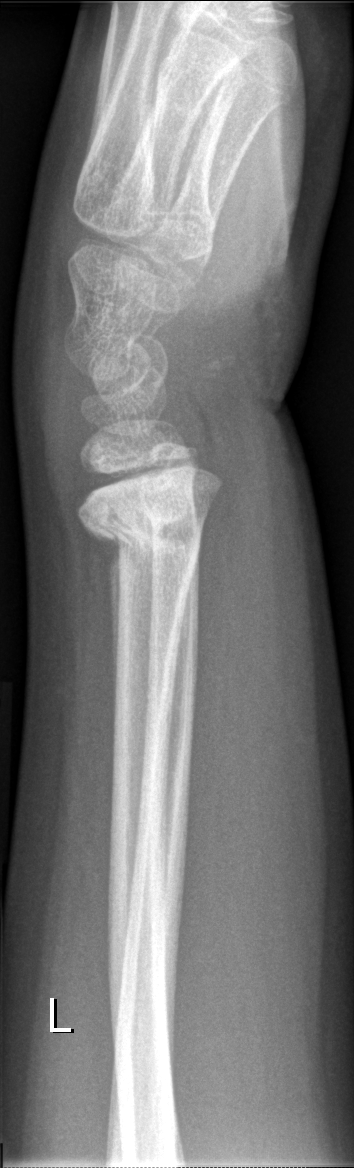

Left wrist plain film · lateral projection · 8-year-old female · follow-up —
(boxes as x1,y1,x2,y2 (top-left / bottom-right, pixel units))
Q: Any fracture seen?
A: Fx identified at [73, 468, 215, 571]